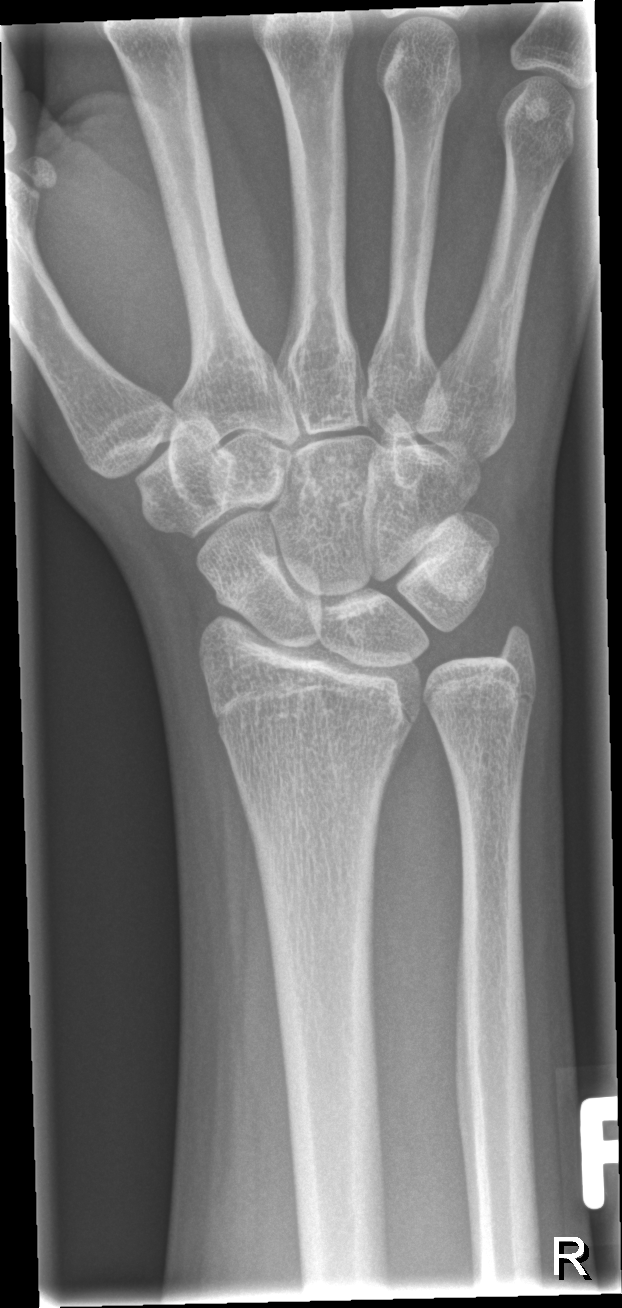

Posteroanterior | right wrist radiograph | initial study
No Fx annotated.